Right plain radiograph of the wrist · PA/AP · 12.4-year-old female:
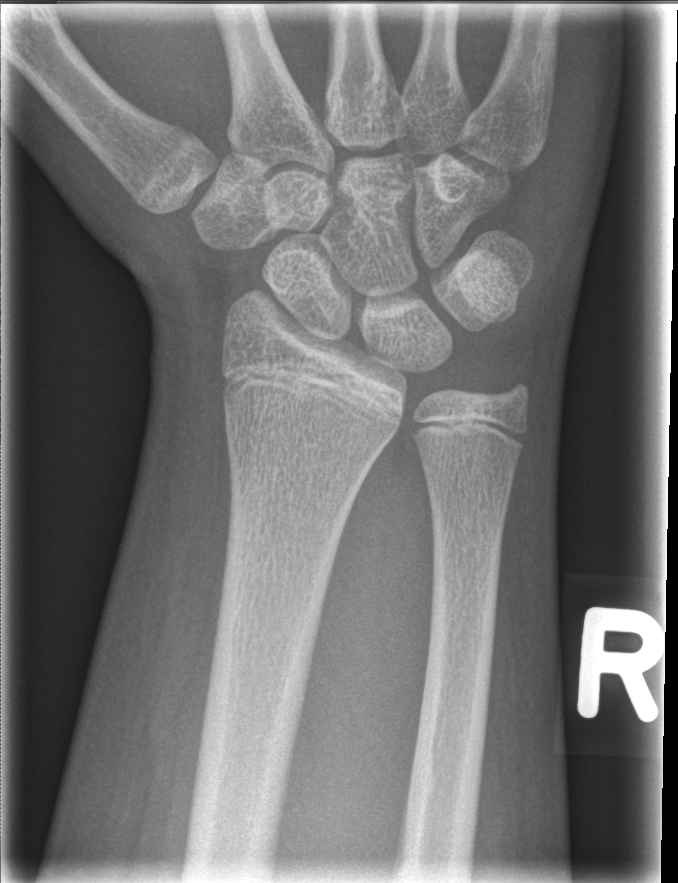

No fracture annotation.